PA/AP · right wrist plain film · 11y M —
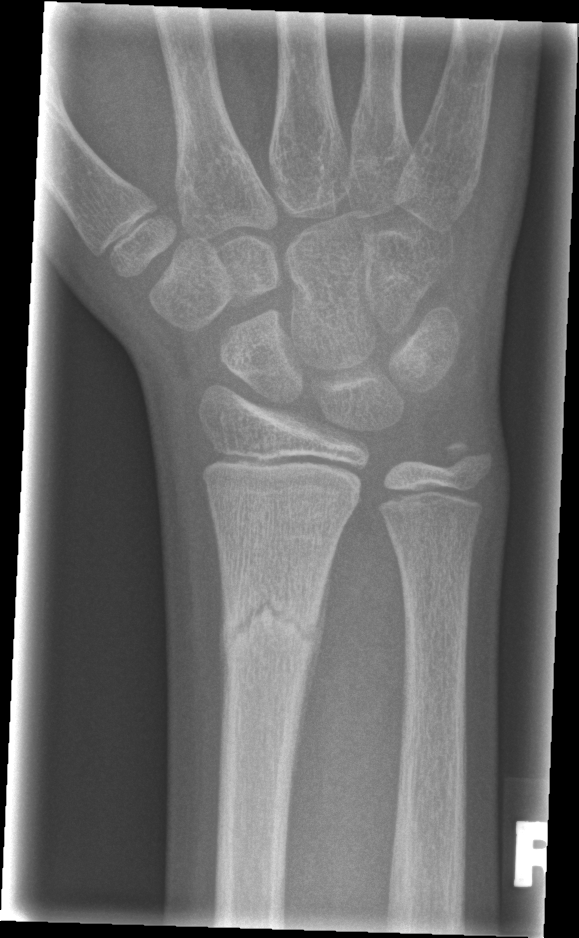

{"_coords": "pixel coordinates, top-left origin, xyxy", "osteopenia": "present", "fracture": "2 @ bbox(217, 574, 326, 679), bbox(433, 434, 498, 489)", "periostealreaction": "1 @ bbox(293, 558, 331, 778)"}